Lt wrist plain film, AP view, age 7.2 y, boy, acquired on Siemens, image size 392x1169 —
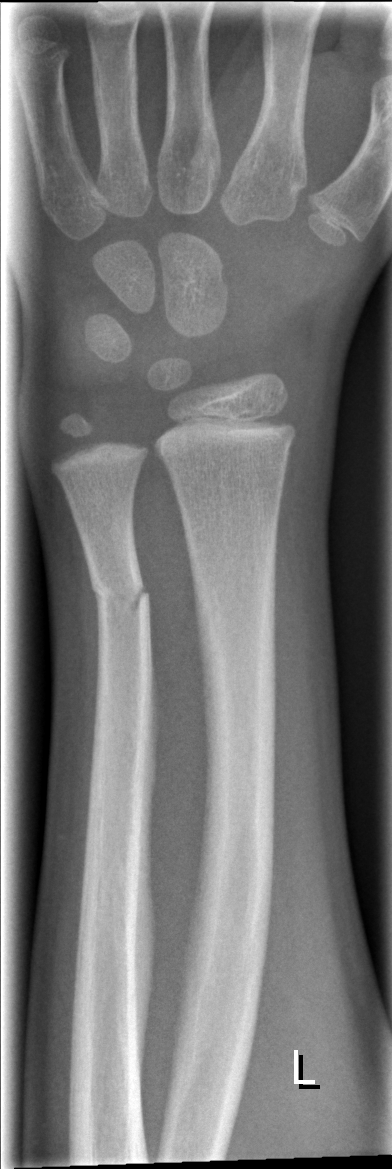

- One Fx at bbox(85, 560, 154, 627).
- AO/OTA classification: 22r-D/1; 23u-M/3.1.